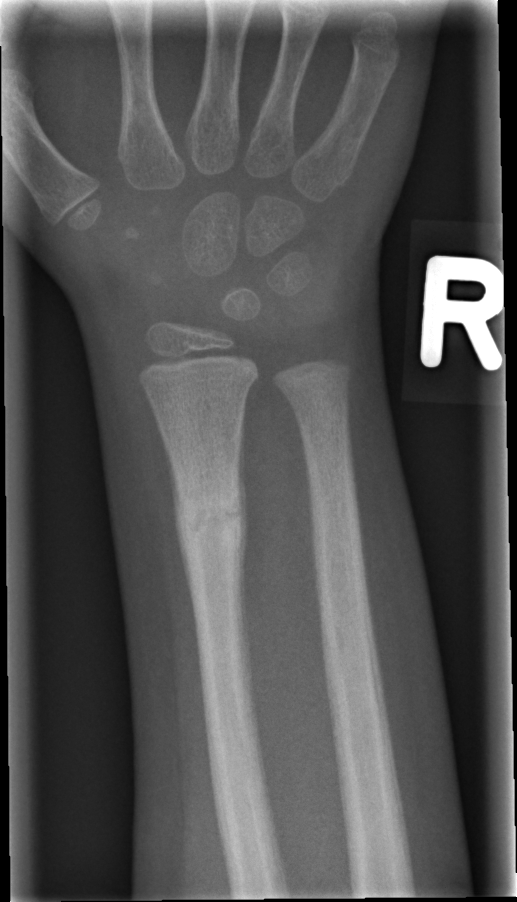
Right wrist plain film, PA view
FINDINGS — (pixel coordinates, top-left origin, xyxy) AO/OTA classification: 23r-M/3.1. One bone fracture at (176, 481, 247, 553).